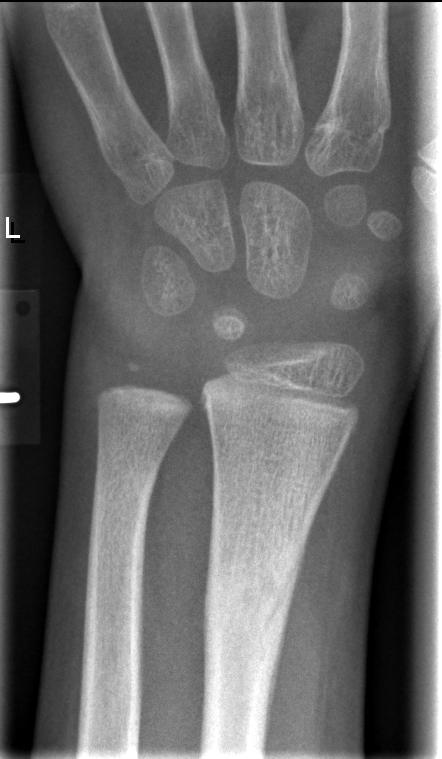 Lt wrist radiograph | posteroanterior | male, 7 yo | image 63.6 mm wide
  # pixel coordinates, top-left origin, xyxy
  fracture: [203, 546, 301, 647]